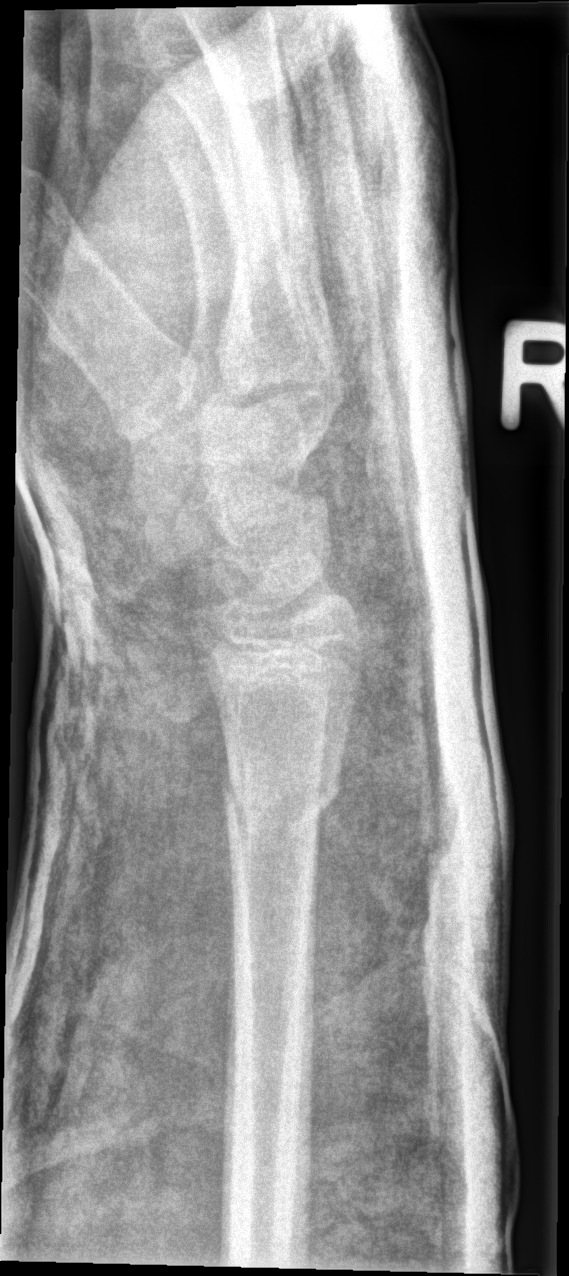
Lat projection · Rt wrist X-ray · male, 12.7 yo · in cast:
# coordinates are [x1, y1, x2, y2] in image pixels
fracture: 1 @ 219,766,343,848